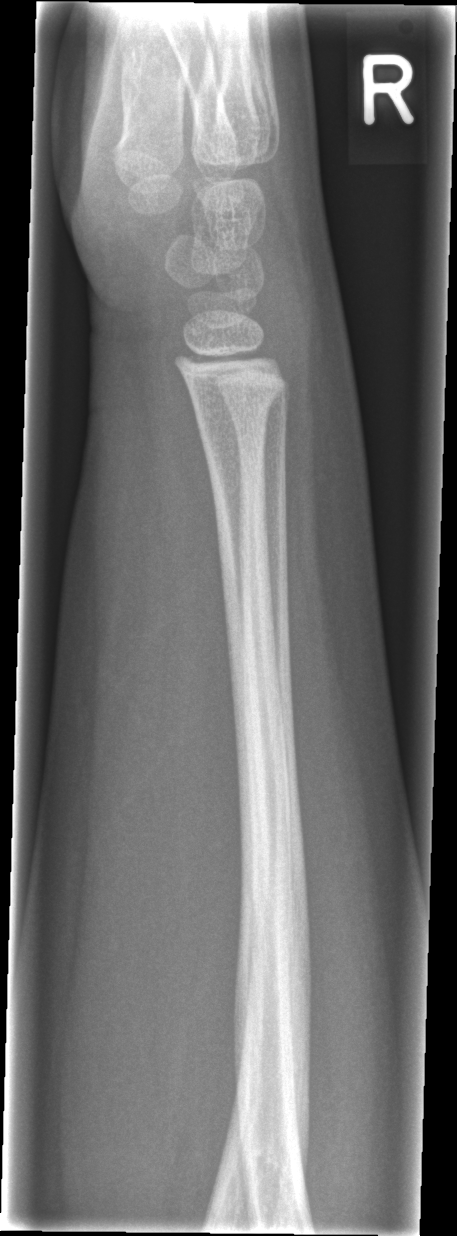

Lateral, Rt wrist radiograph, presentation radiograph, image width 65.8 mm.
(coordinates are [x1, y1, x2, y2] in image pixels)
Fracture: 1 @ (190, 366, 288, 427)